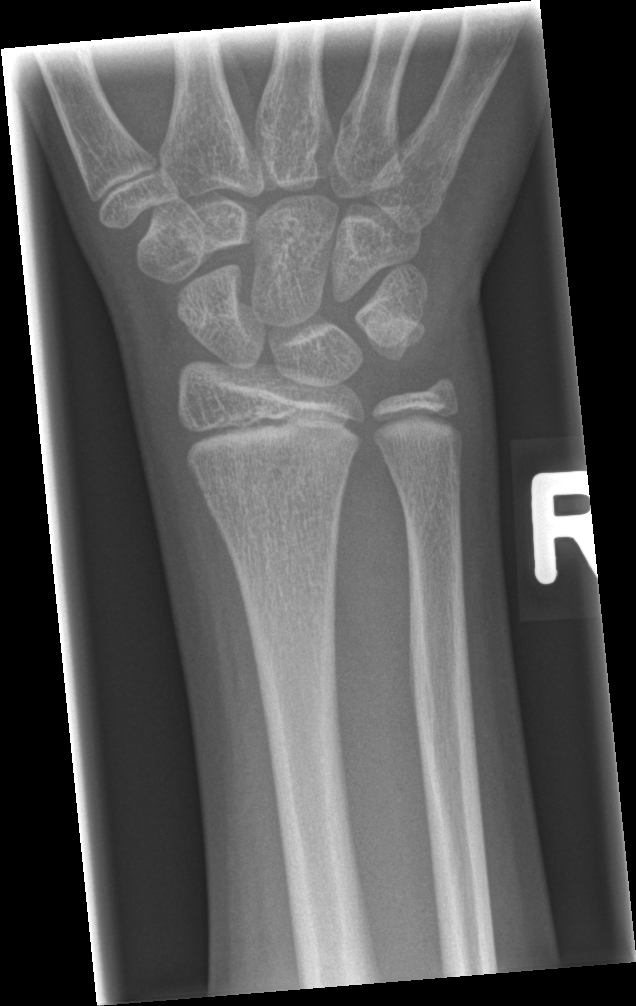

PA · R plain radiograph of the wrist · 10.1-year-old female · acquired on Siemens
- Fracture classified AO/OTA 23r-M/2.1.
- One bone fracture at 198,443,356,525.